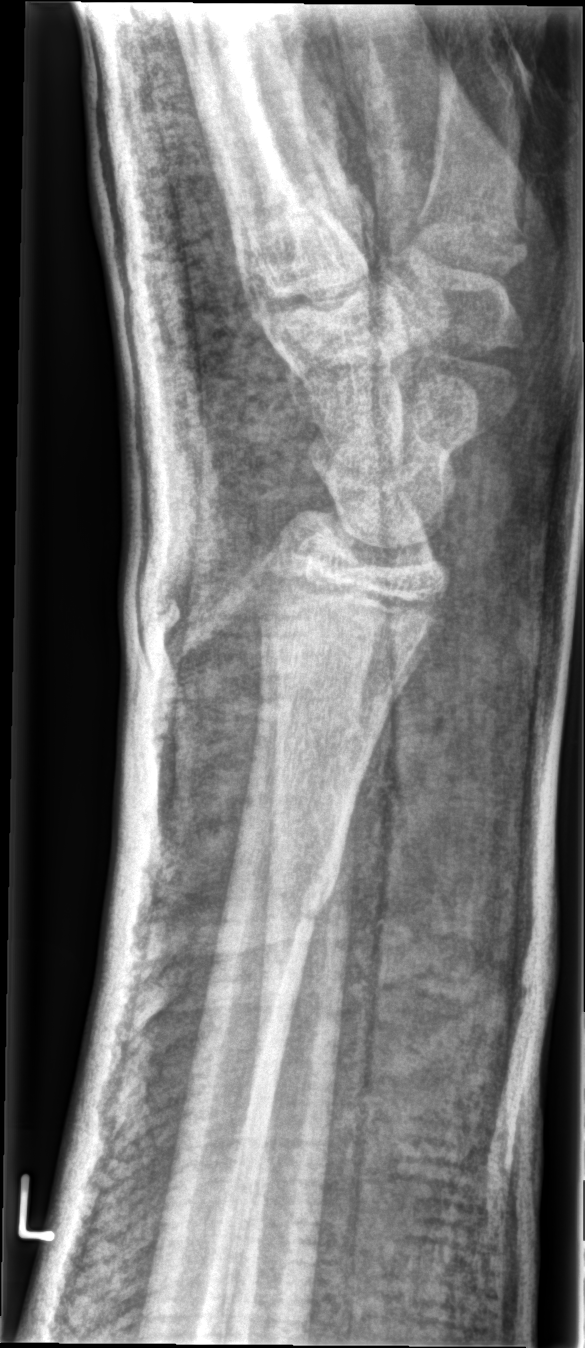 Left pediatric wrist radiograph, lateral projection, 14.5-year-old male:
FINDINGS: (coordinates are [x1, y1, x2, y2] in image pixels) One bone fracture at bbox(214, 859, 343, 947). AO code 22r-D/4.1; 23u-M/3.1.